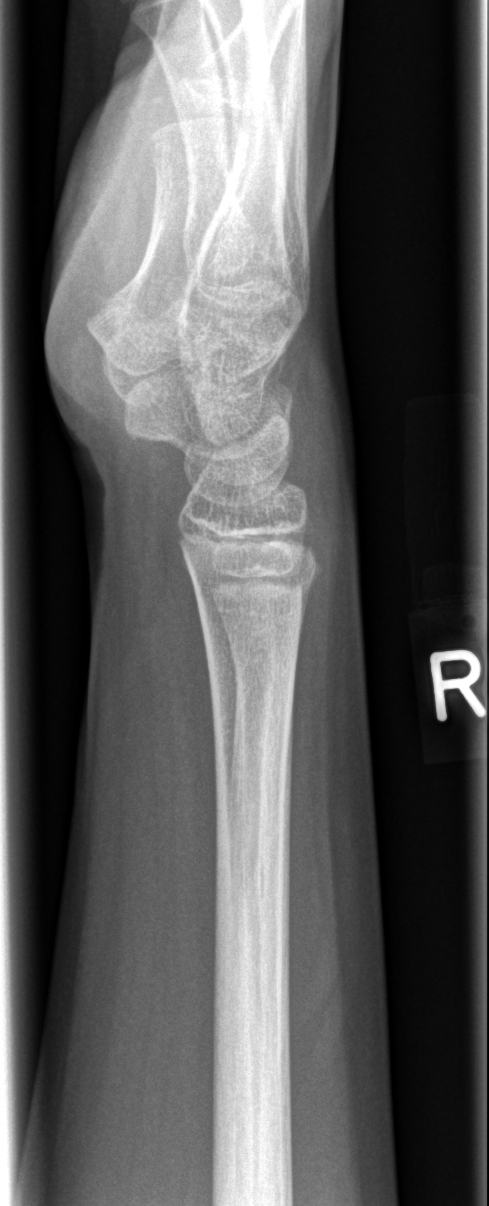
Lateral view; R plain radiograph of the wrist; female, 10.8 yo; image width 70.4 mm; 489 by 1206 pixels.
{"fracture": "none labeled"}